Left wrist radiograph · PA · 4.2y M · acquired on Siemens

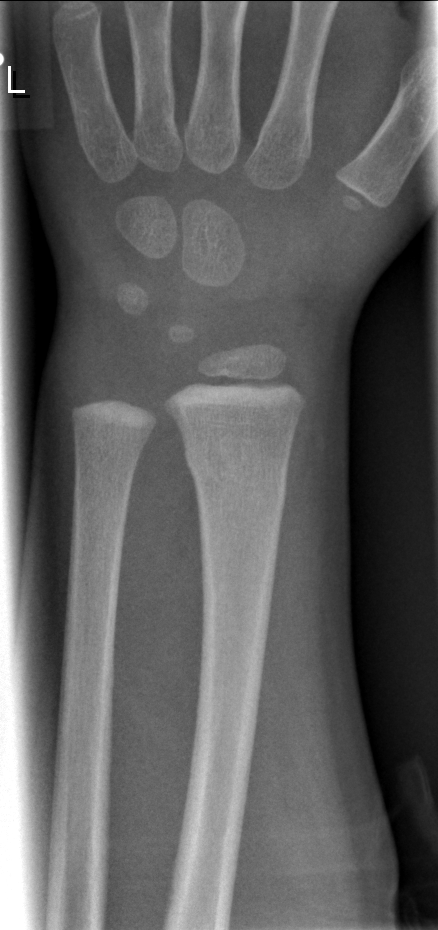
ao: 23r-M/2.1
fracture: 1 @ [x1=181, y1=437, x2=294, y2=513]